Lt plain radiograph of the wrist; PA/AP view; girl, 10.9 yo; detector: Siemens; image size 612x1004.
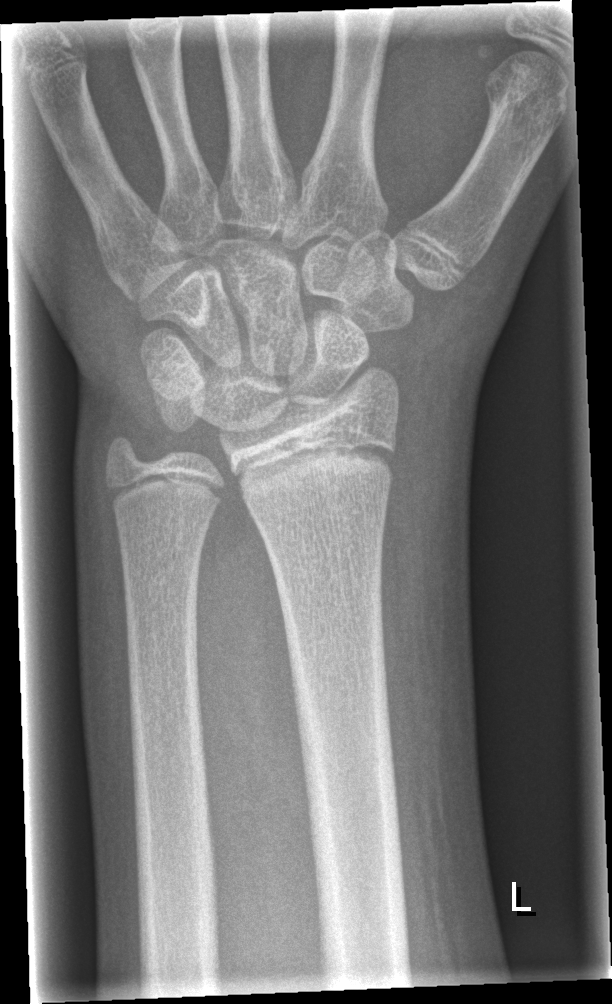 Q: Fracture present?
A: Fx: present but not clearly seen in this view